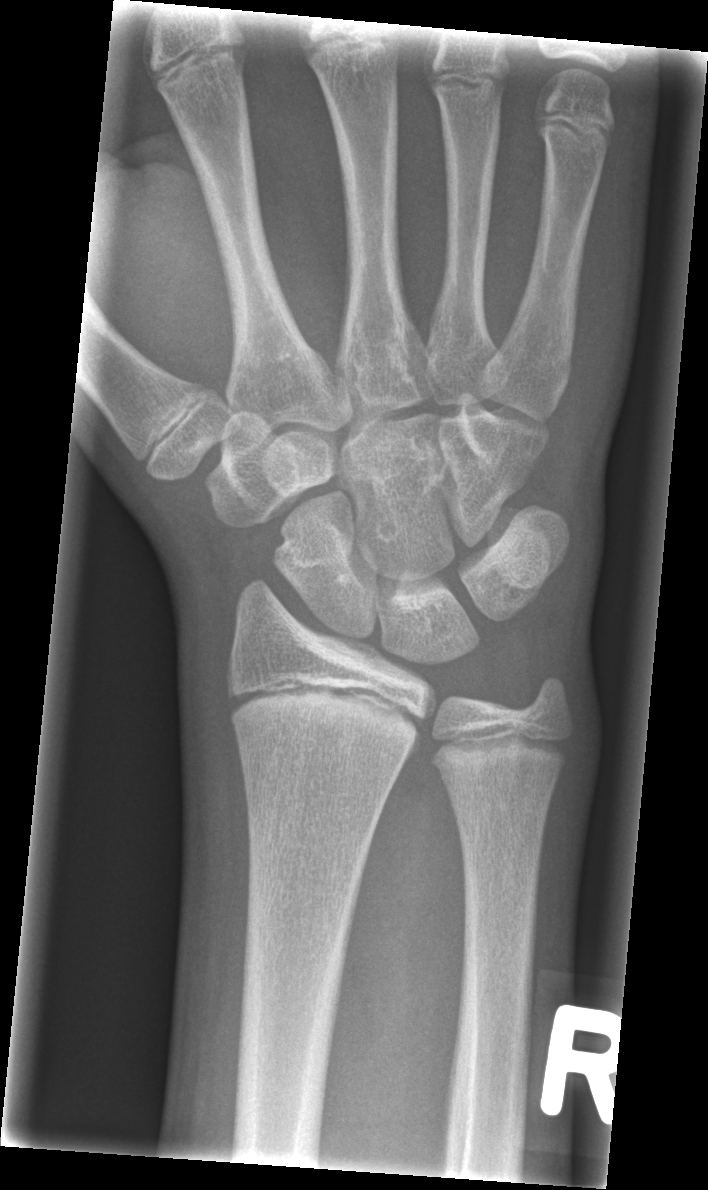
AP · Rt wrist plain film · pediatric patient (male, age 15.3) · image 102.0 mm wide —
* No Fx annotated.